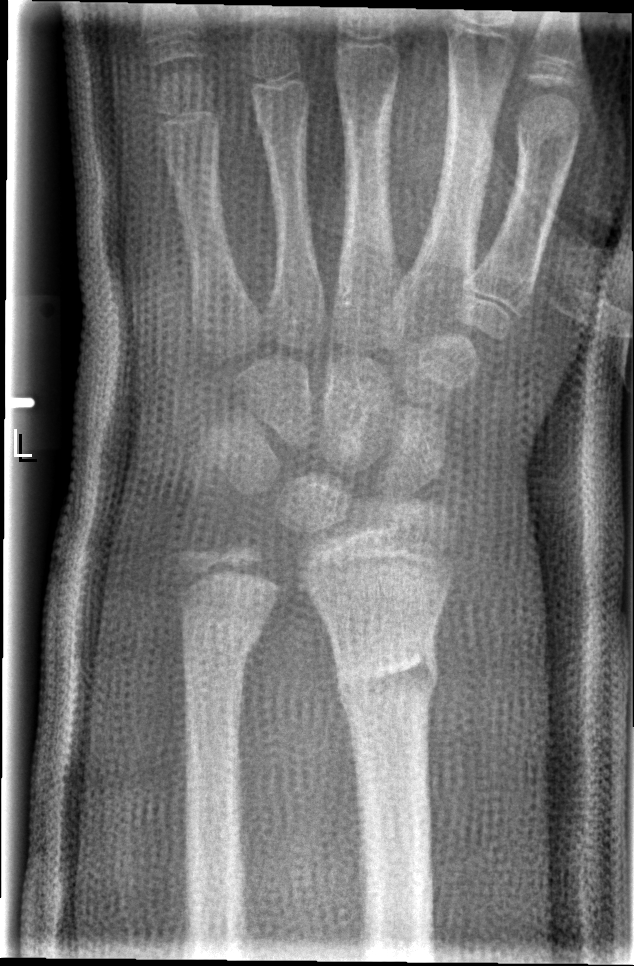 PA/AP view | Lt wrist radiograph | 9y F | cast in situ —
Q: Is there a fracture?
A: Fracture identified at <332,637>-<445,718>, <177,604>-<267,678>